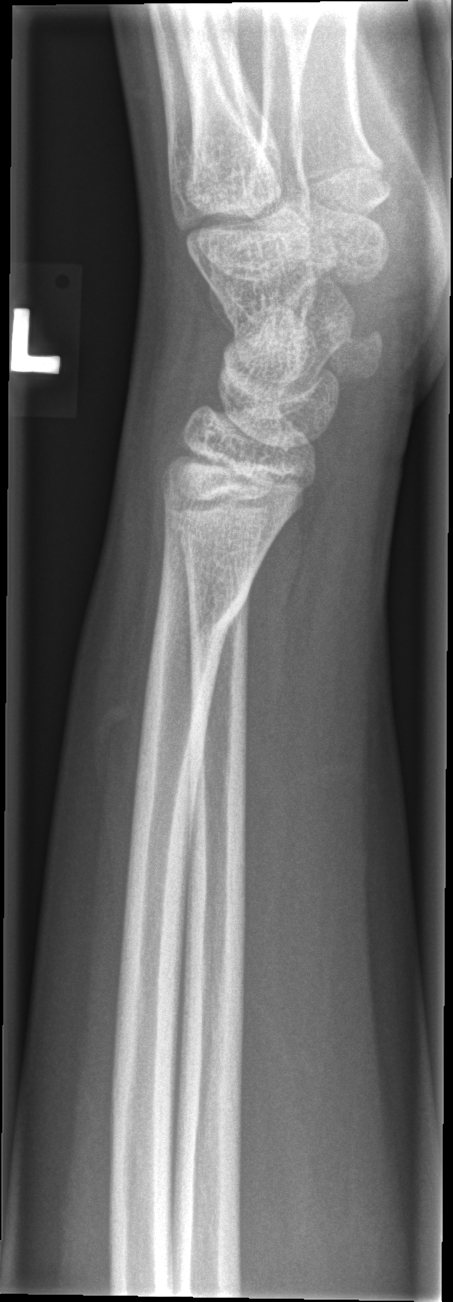

Left wrist plain film | lat view | 453 x 1302 px —
Bounding boxes in image-pixel xyxy. One bone fracture at [x1=147, y1=557, x2=259, y2=643].